PA/AP projection, R wrist XR, 6.1-year-old female, 560 x 966 px:
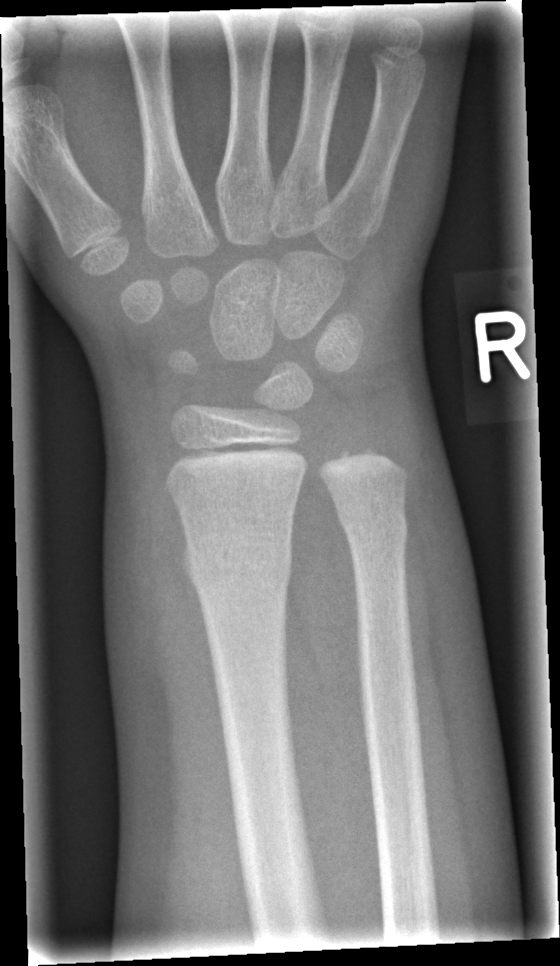

FINDINGS: Bone fractures — [x1=180, y1=537, x2=297, y2=591] [x1=335, y1=506, x2=410, y2=549]. AO/OTA classification: 23-M/2.1.